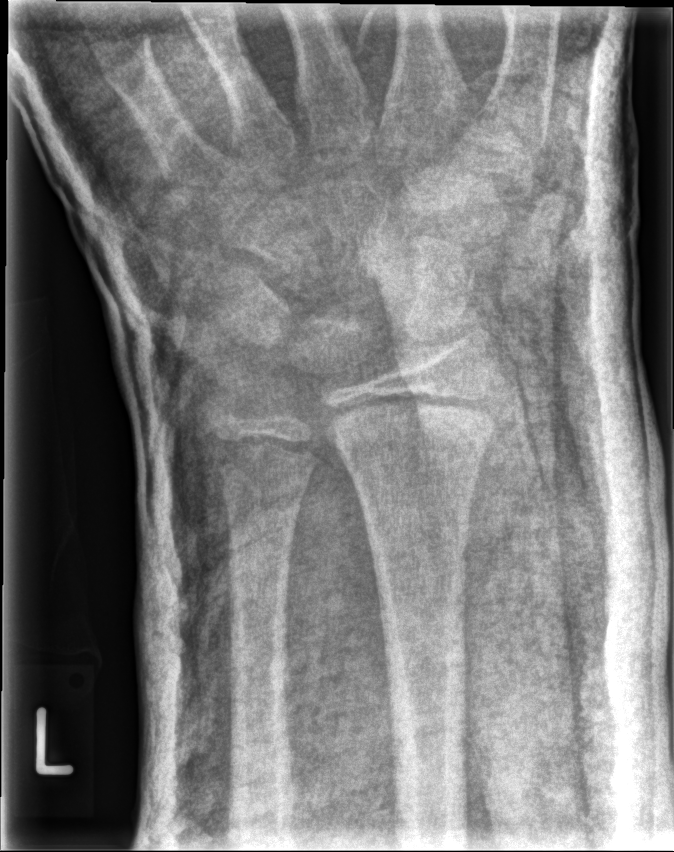

Left wrist pediatric wrist radiograph | PA/AP view | pediatric patient (male, age 10.7) | detector: Siemens | image 97.1 mm wide —
Findings: (bounding boxes in image-pixel xyxy) AO code 23r-E/1. One Fx at <318,386>-<496,457>.